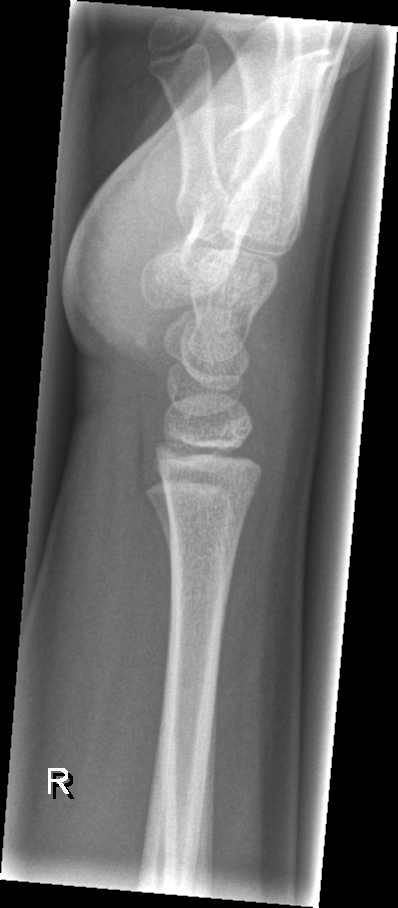

Rt wrist radiograph · lateral projection · detector: Siemens
FINDINGS — No Fx annotated.